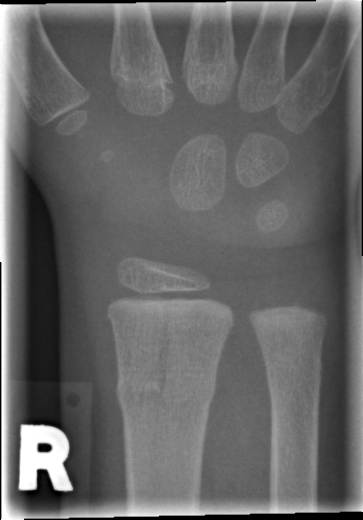

Posteroanterior projection; right wrist radiograph; pediatric patient (female, age 3.7)
AO code 23-M/2.1. Bone fracture: bbox(112, 372, 222, 419), bbox(262, 344, 326, 397).